Lt pediatric wrist radiograph · lat · pediatric patient (female, age 6.7) · follow-up · 557 by 1132 pixels — 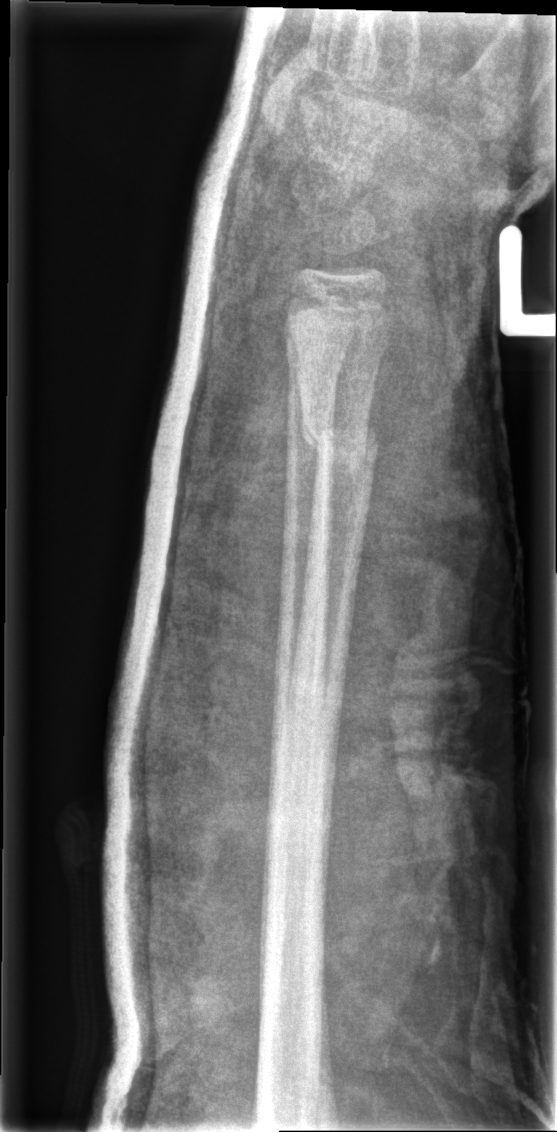
Q: What is the AO/OTA classification?
A: AO/OTA classification: 23r-M/3.1; 23u-M/2.1
Q: Is there a fracture?
A: Fx identified at (left=297, top=406, right=383, bottom=478)